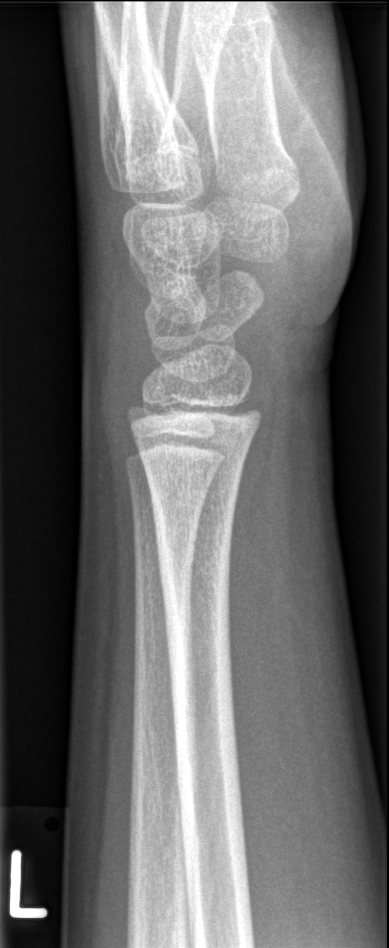

L wrist XR | lateral view | 8.1-year-old boy
- Fx: none.